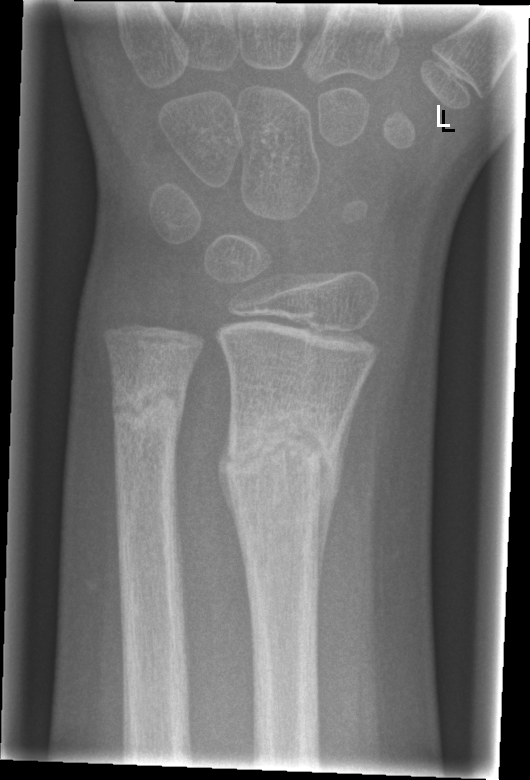
Posteroanterior projection; left wrist plain film; 7.2y M.
Pixel coordinates, top-left origin, xyxy. Periosteal new bone: (left=316, top=416, right=348, bottom=601) (left=217, top=421, right=240, bottom=538). Fx — (left=214, top=400, right=344, bottom=511); (left=108, top=375, right=190, bottom=442). AO code 23-M/3.1.